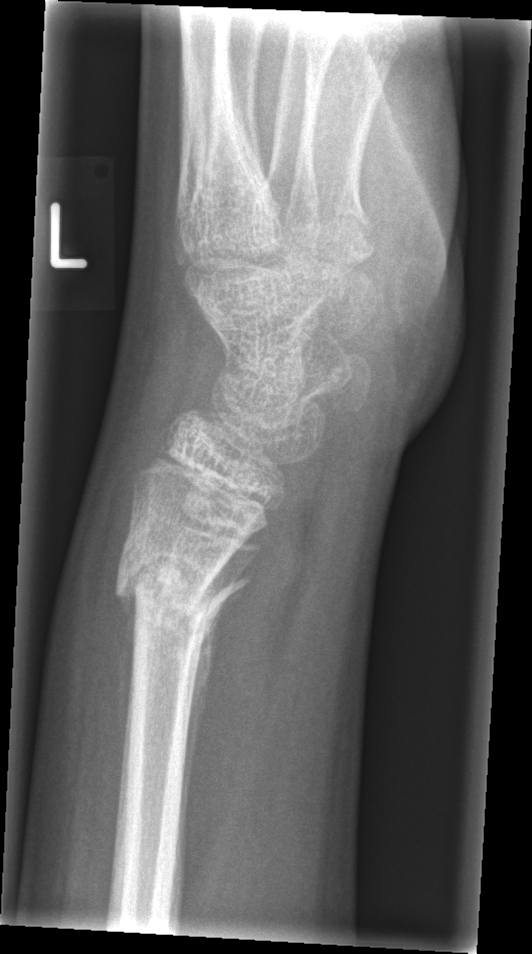 Lateral projection; left plain radiograph of the wrist; age 13.5 y, male; 532 x 954 px —
ao: 23-M/3.1; 23u-E/7
periostealreaction: bbox(167, 599, 223, 934)
osteopenia: present
fracture: 1 @ bbox(111, 550, 251, 637)